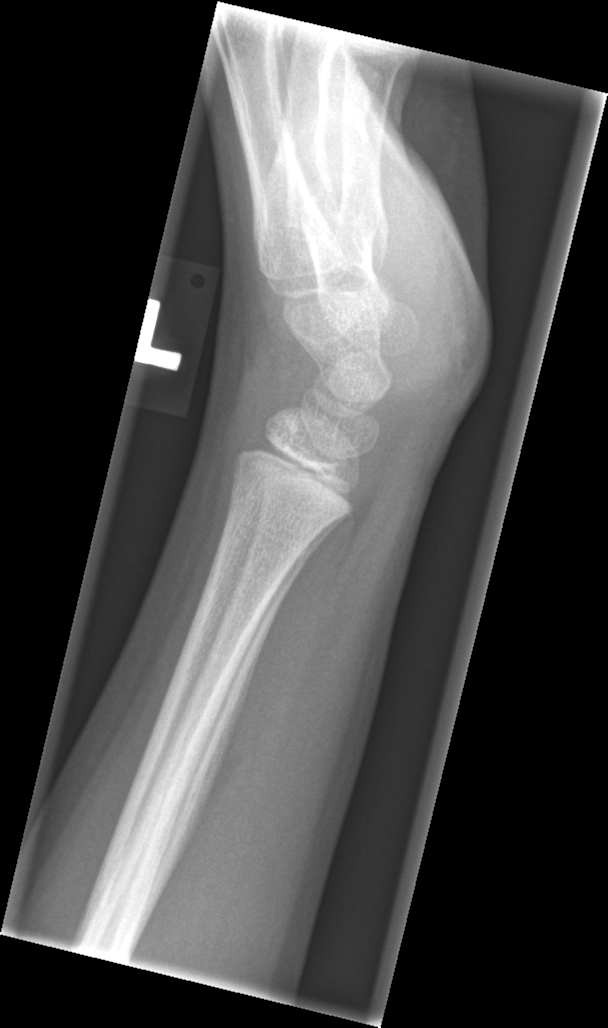

Lat view | left wrist pediatric wrist radiograph | Siemens:
• Fx: none.